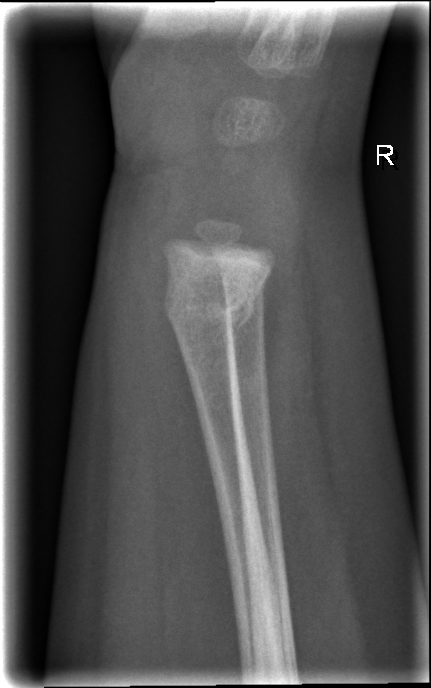

Rt wrist XR, lateral projection —
Fracture — (161, 279, 258, 335).